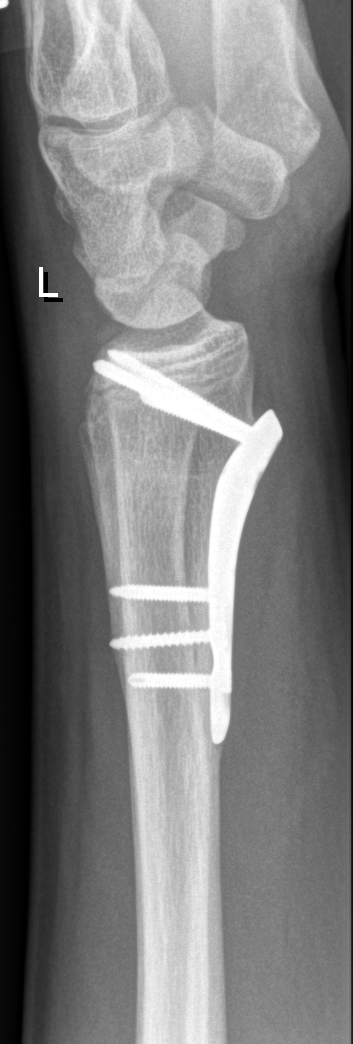 Lt wrist plain film | lateral view | pediatric patient (male, age 17.2) | follow-up | 353 x 1044 px
Bounding boxes in image-pixel xyxy. Bone fracture identified at <87,444>-<216,502>. Metal: <90,344>-<284,743>.